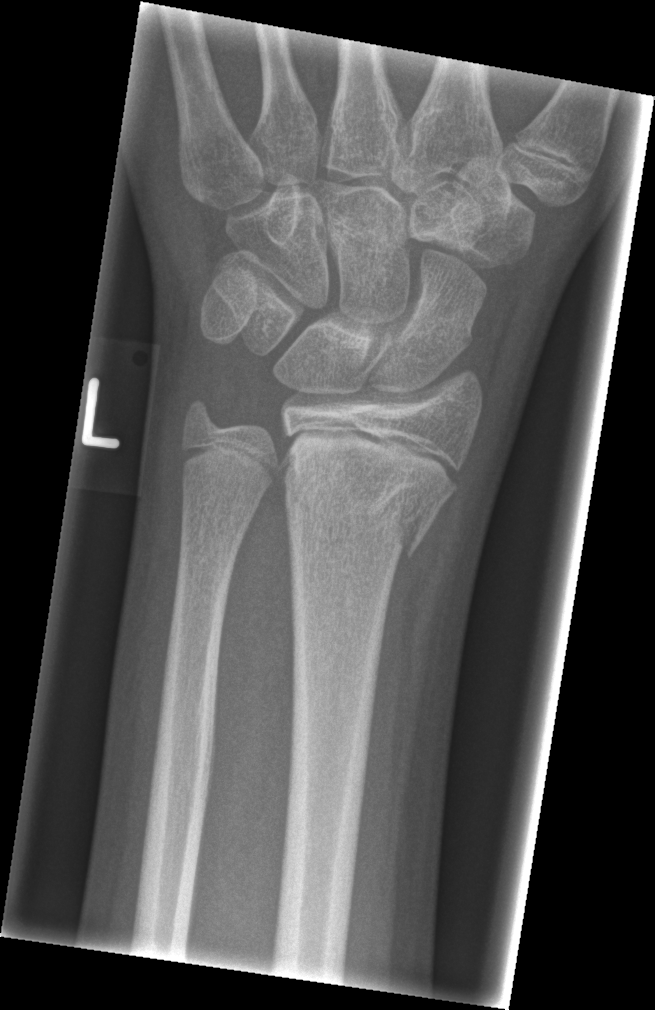
Left wrist XR; PA/AP projection; detector: Siemens; 655 by 1010 pixels
Q: AO code?
A: AO code 23r-M/3.1
Q: Any fracture seen?
A: Fracture — <281,428>-<463,562>